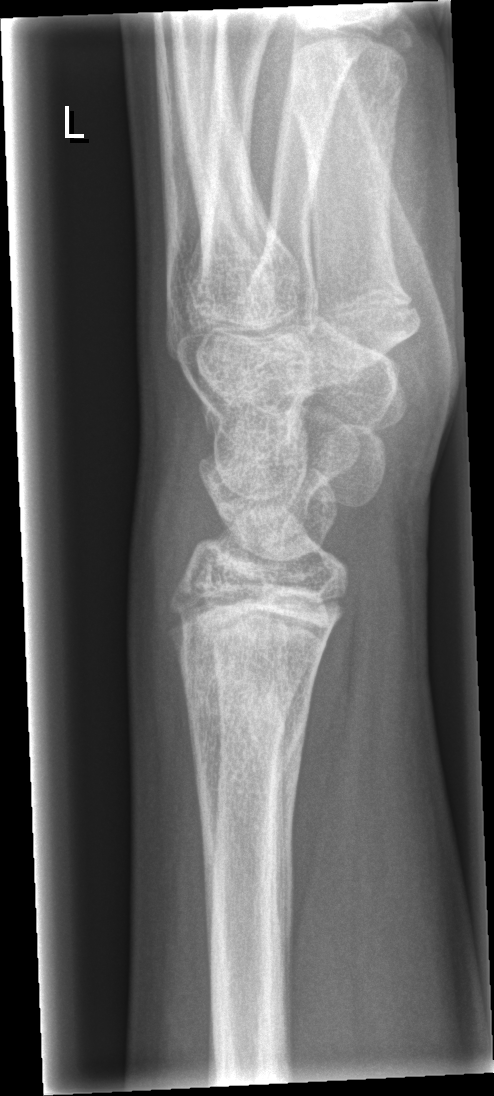 Lateral | Lt wrist plain film | 11.9-year-old girl | 494 by 1096 pixels
Bounding boxes in image-pixel xyxy. AO code 23r-M/3.1; 23u-E/7. One fracture at 170,627,318,742.